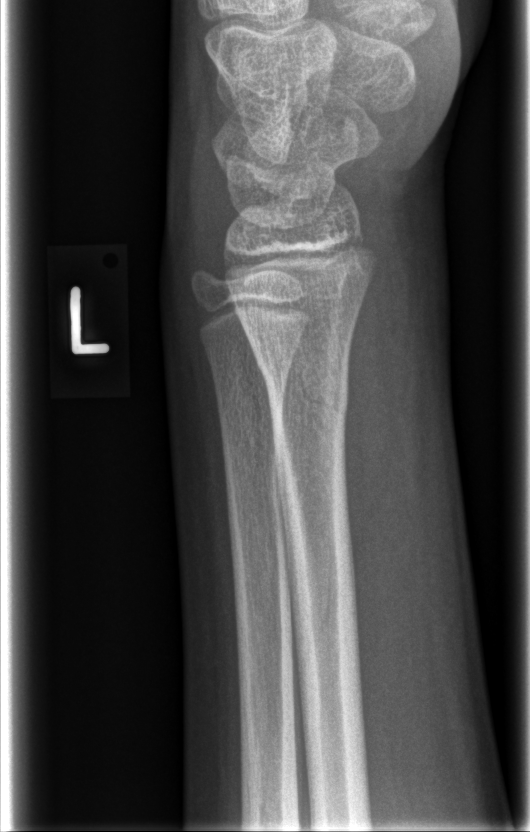 L wrist XR | lateral projection | 530 by 832 pixels —
Q: Fracture present?
A: Fracture — (left=255, top=338, right=354, bottom=425)
Q: AO code?
A: Fracture classified AO/OTA 23r-M/2.1